PA projection | right pediatric wrist radiograph | in cast.
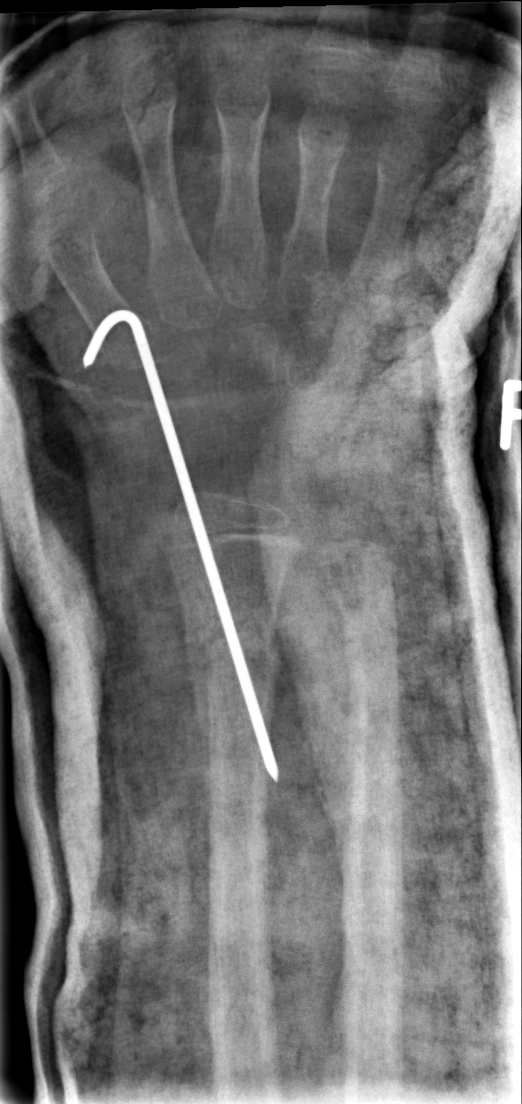 * Bone fractures — (181, 611, 283, 680), (331, 591, 402, 648).
* Metallic hardware identified at (78, 305, 282, 787).
* Fracture classified AO/OTA 23-M/3.1.